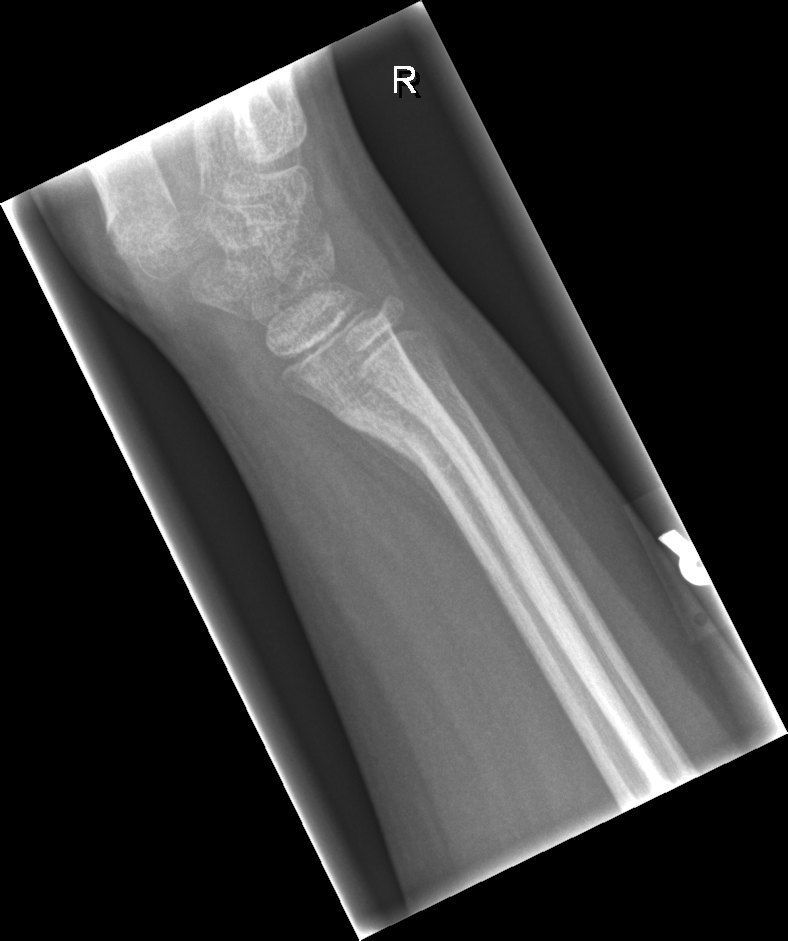 R plain radiograph of the wrist; lat view; detector: Siemens; 113.5 mm image width —
Q: AO code?
A: AO code 23-M/2.1
Q: Is there osteopenia?
A: Osteopenic
Q: Any periosteal thickening?
A: Periosteal thickening identified at 349,425,481,564
Q: Locate any fractures.
A: One Fx at 346,388,494,561